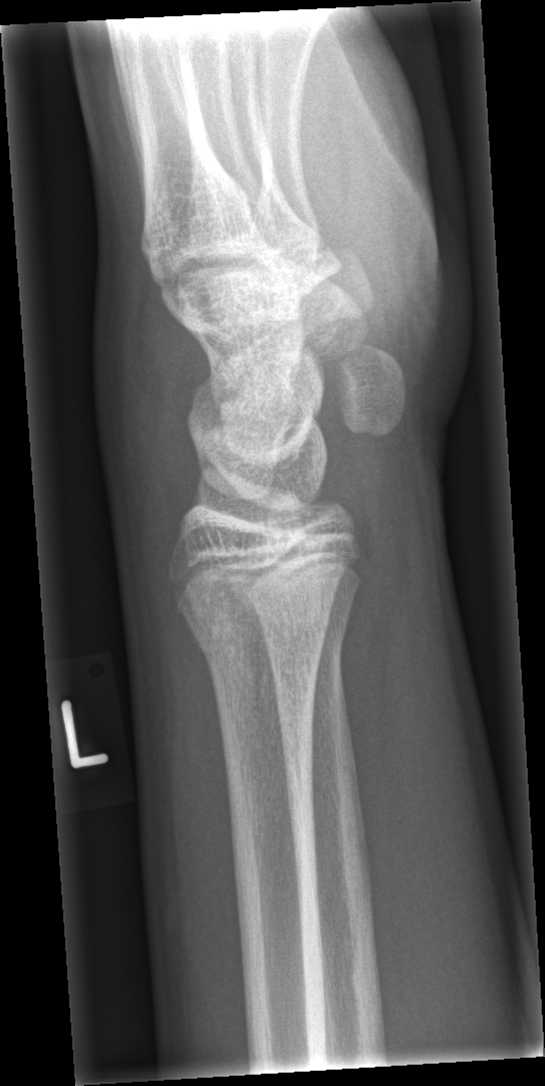
Lateral projection | left wrist X-ray | boy, 14.7 yo | detector: Siemens:
FINDINGS — (coordinates are [x1, y1, x2, y2] in image pixels) Bone fracture — [183, 606, 346, 675].